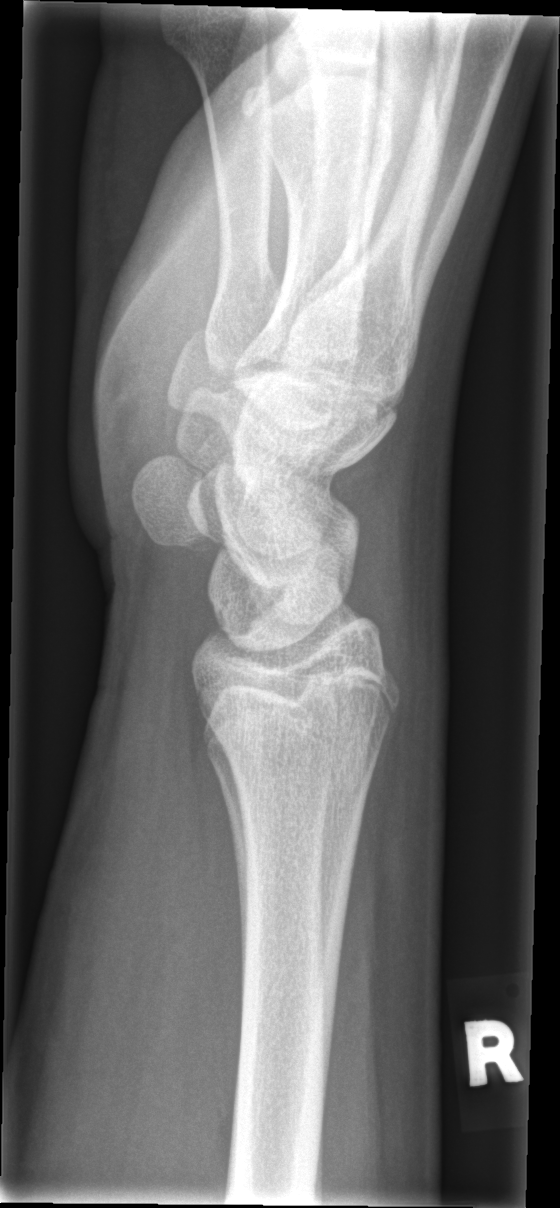

Lat view, right wrist X-ray
FINDINGS — Fx: none.